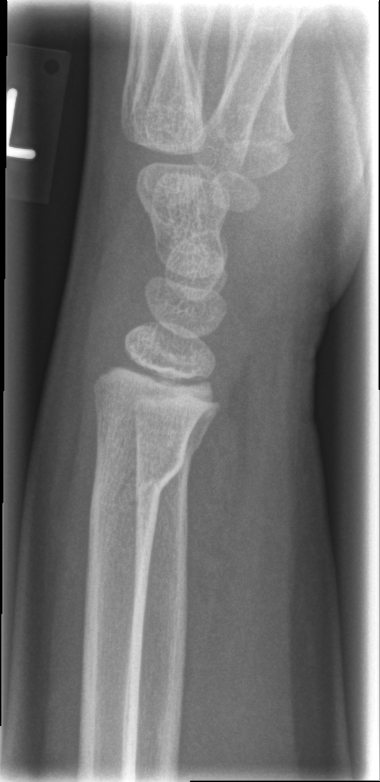 Lt wrist XR; lateral projection; female, 7.2 yo; image width 54.7 mm; 380x782.
{"_coords": "coordinates are [x1, y1, x2, y2] in image pixels", "fracture": "[89, 441, 188, 515], [133, 429, 206, 475]", "ao": "23-M/2.1", "pronatorsign": "[176, 345, 248, 698]"}